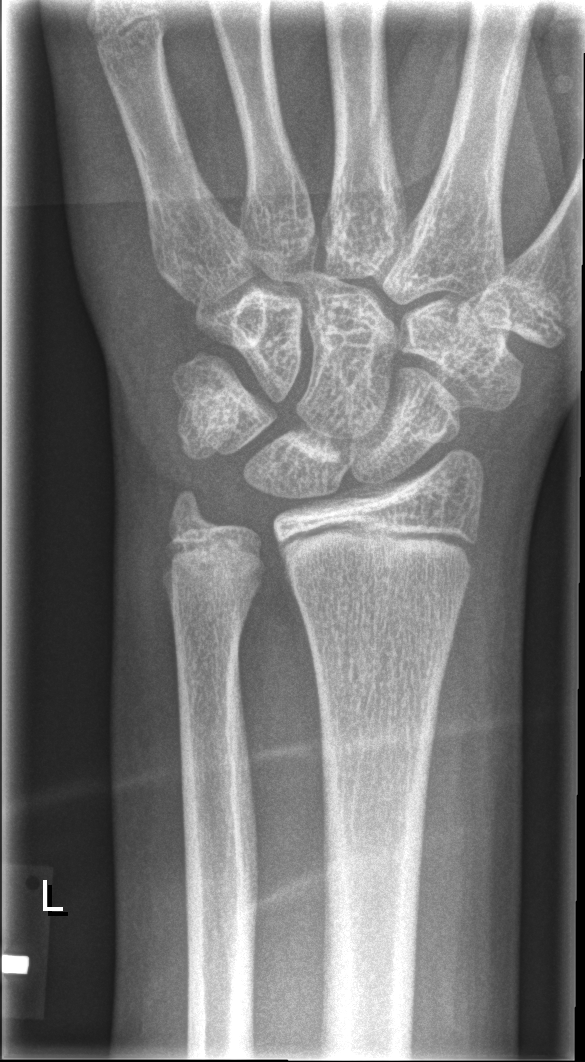
Posteroanterior view, left wrist plain radiograph of the wrist, acquired on Siemens —
No Fx annotated.